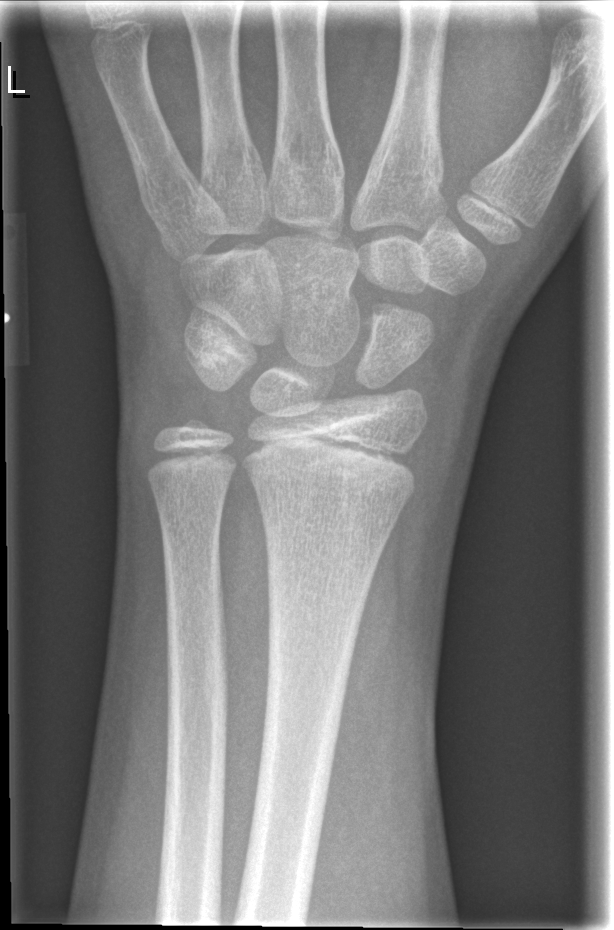

Frontal; L pediatric wrist radiograph:
No Fx annotated.